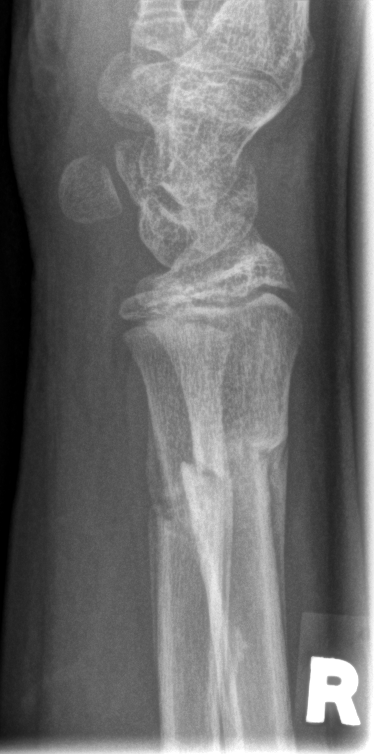 Lat projection, R wrist radiograph.
Pixel coordinates, top-left origin, xyxy.
Two periosteal reaction at [x1=145, y1=395, x2=178, y2=700] [x1=259, y1=431, x2=290, y2=675].
Two bone fractures at [x1=176, y1=412, x2=291, y2=500], [x1=149, y1=444, x2=241, y2=537].
Reduced bone mineral density.
AO/OTA classification: 23-M/3.1; 23u-E/7.